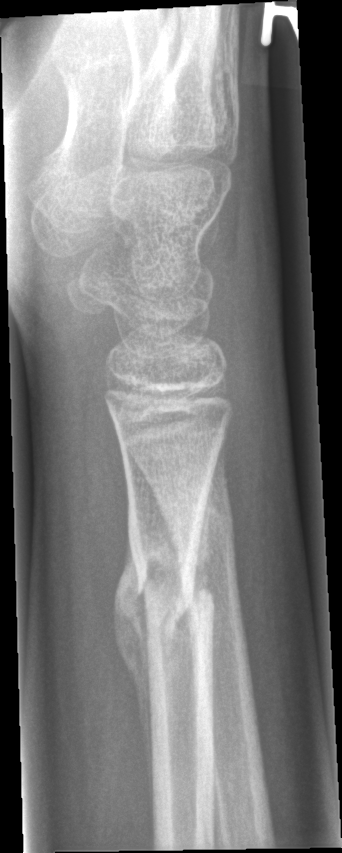

Lat, right wrist pediatric wrist radiograph, boy, 11 yo, Siemens, image size 342x853:
(pixel coordinates, top-left origin, xyxy)
Q: Locate any periosteal reaction.
A: Periosteal new bone — (112, 536, 154, 842), (190, 474, 211, 614)
Q: Locate any fractures.
A: Bone fracture identified at (129, 544, 215, 647) (156, 487, 243, 566)
Q: Bone density?
A: Osteopenia